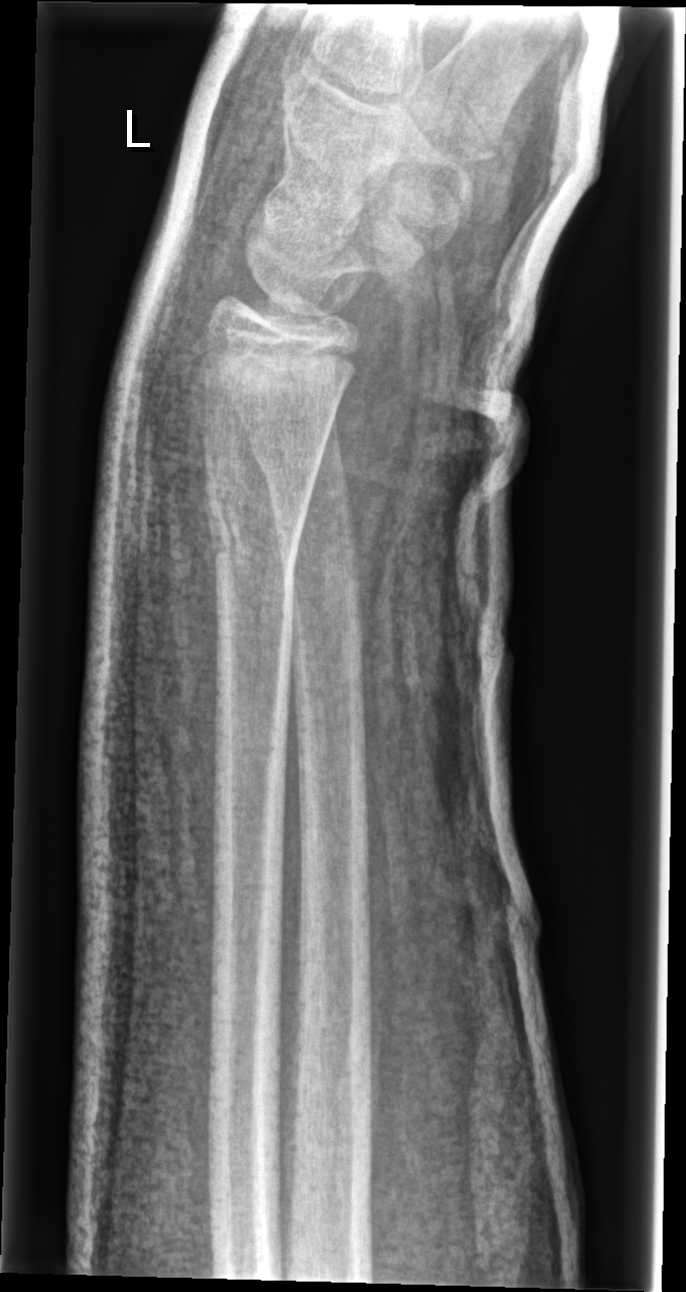
Lat view | Lt wrist X-ray | pediatric patient (boy, age 14.9) | follow-up study | Siemens
Fracture: (199, 474, 308, 585), (244, 411, 349, 492). AO/OTA classification: 23r-M/3.1; 23u-M/2.1.